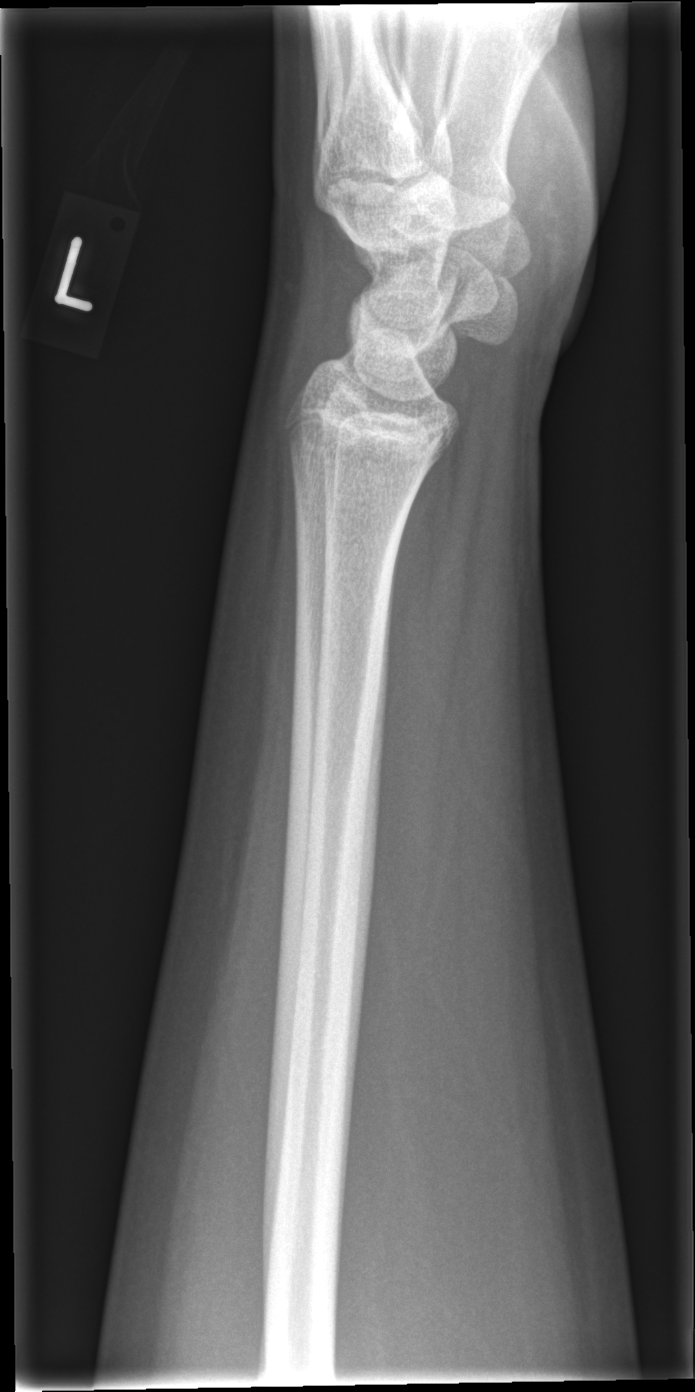 Lat view · left wrist radiograph · 15.7-year-old girl —
  fracture: none labeled